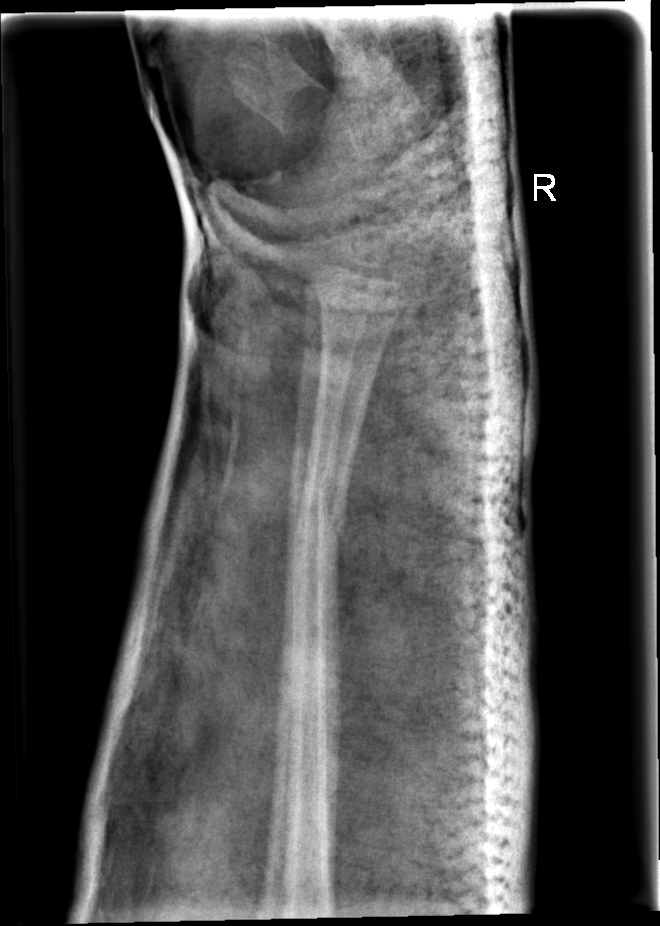

Rt wrist plain film | lat projection | follow-up | acquired on Siemens —
Findings: Fracture identified at <283,481>-<353,564>. AO/OTA classification: 22-D/2.1.